Lat view; left wrist plain film — 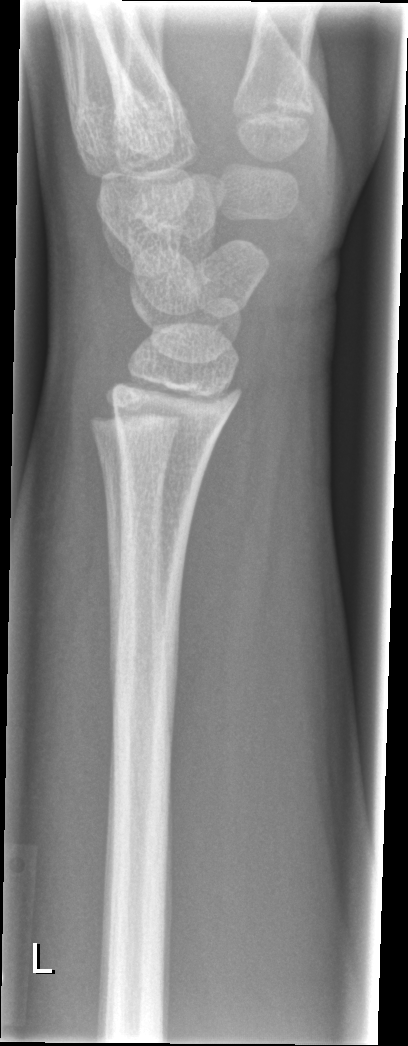
Fracture = none labeled